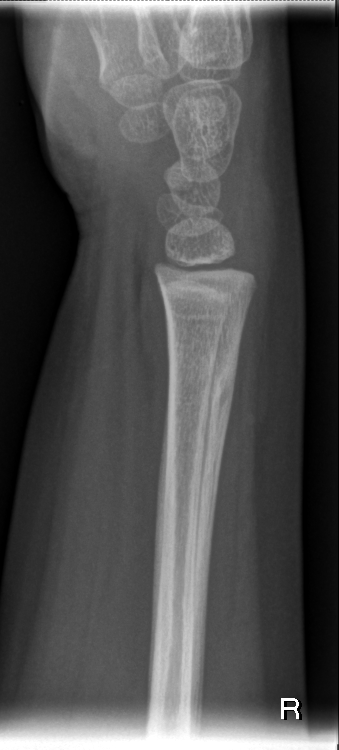

Rt wrist radiograph | lateral
(boxes as x1,y1,x2,y2 (top-left / bottom-right, pixel units))
Q: Any bone anomaly?
A: Osseous anomaly: [164, 349, 242, 441]
Q: Locate any fractures.
A: Fracture present but not clearly seen in this view
Q: What is the AO/OTA classification?
A: AO/OTA classification: 23r-M/2.1